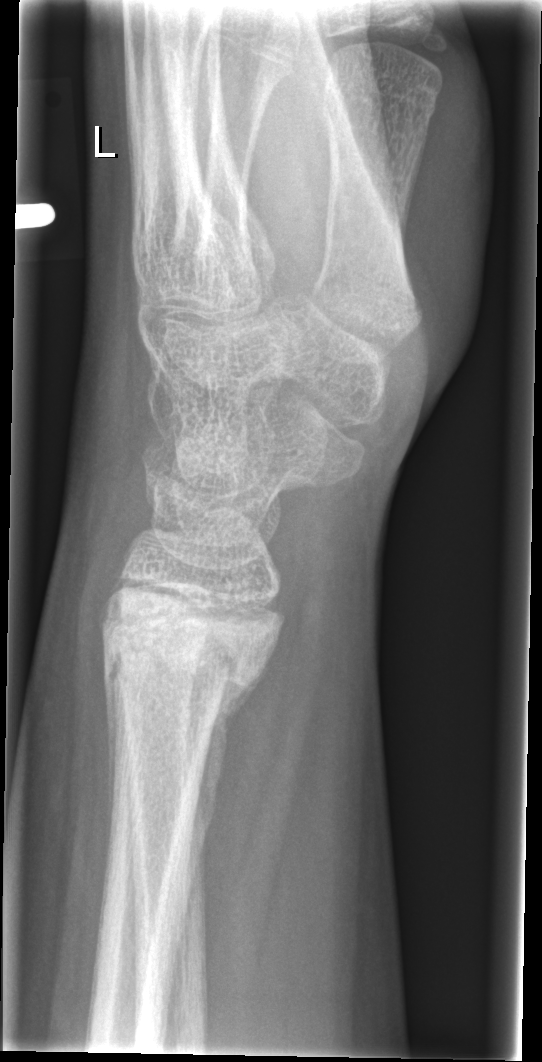 Lateral projection, left wrist X-ray, pediatric patient (boy, age 14.1), acquired on Siemens:
Q: Any fracture seen?
A: Bone fracture — 98,594,284,714
Q: Is there osteopenia?
A: Osteopenic
Q: Any periosteal thickening?
A: Periosteal reaction: 185,662,272,913; 103,634,124,891